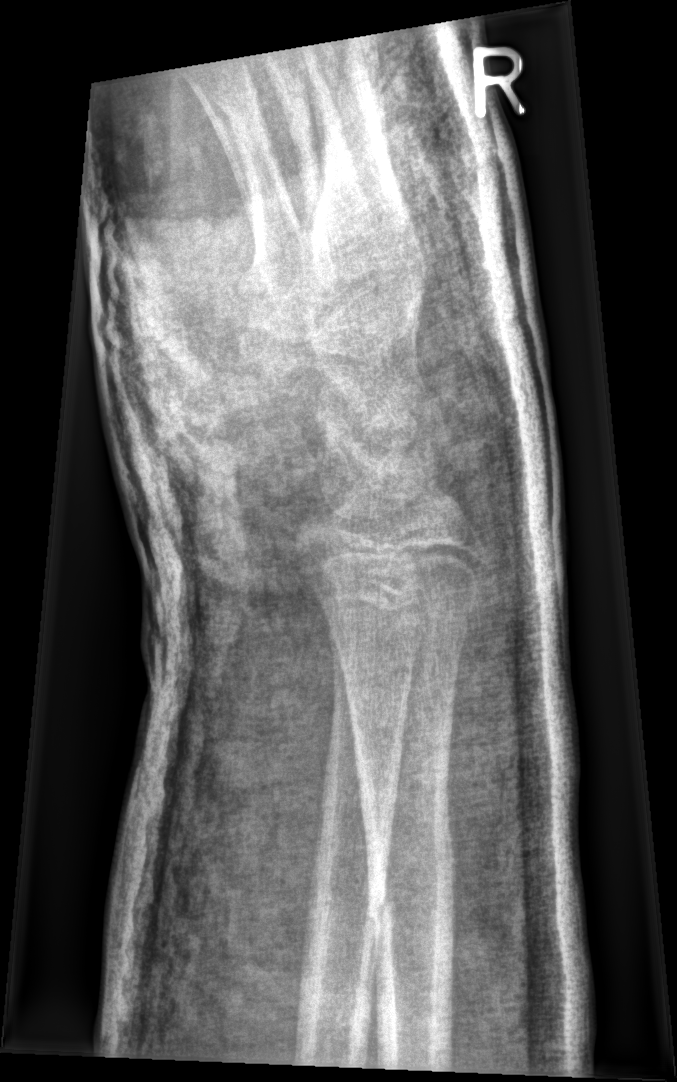 R plain radiograph of the wrist · lateral projection · male, 13.6 yo · in cast:
(pixel coordinates, top-left origin, xyxy)
Q: AO code?
A: AO code 22r-D/4.1; 23u-E/7
Q: Any fracture seen?
A: Fracture: 361,878,466,943